Posteroanterior; left pediatric wrist radiograph; 13.3-year-old boy; cast present:
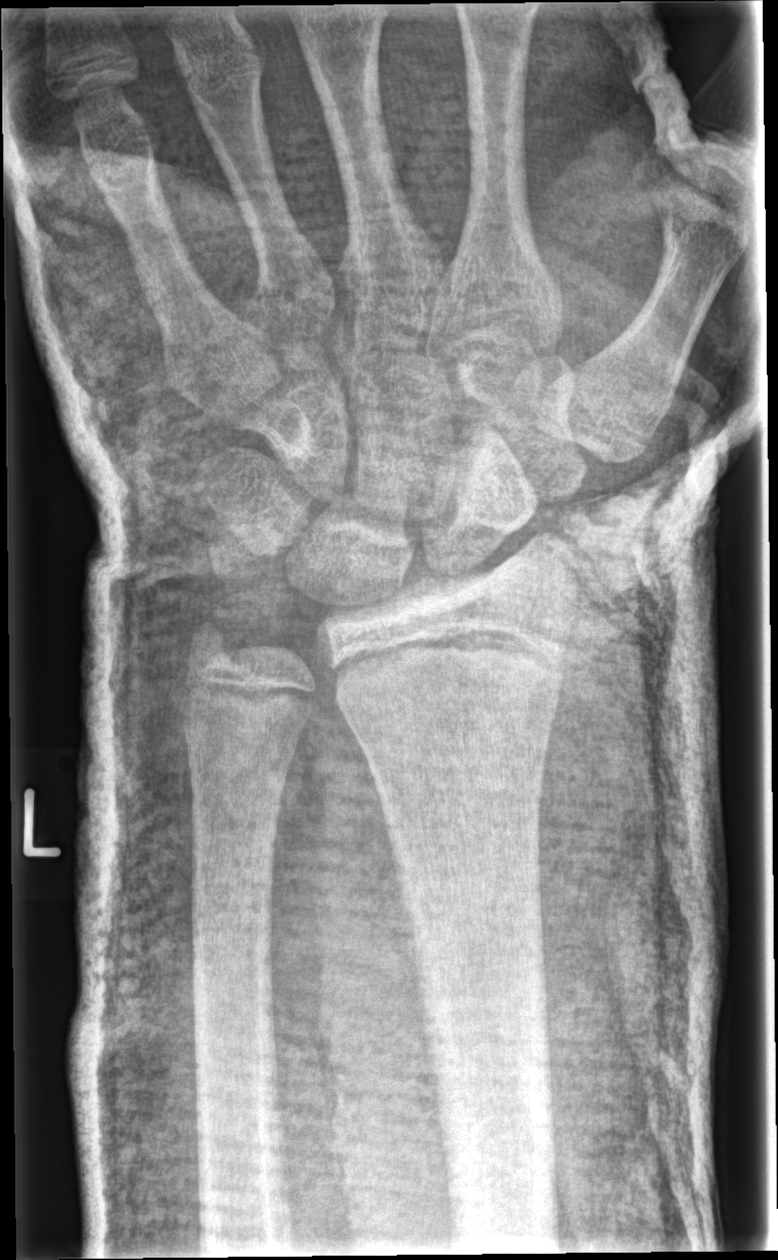
{
  "ao": "23r-E/2.1; 23u-E/7",
  "fracture": "present but not clearly seen in this view"
}